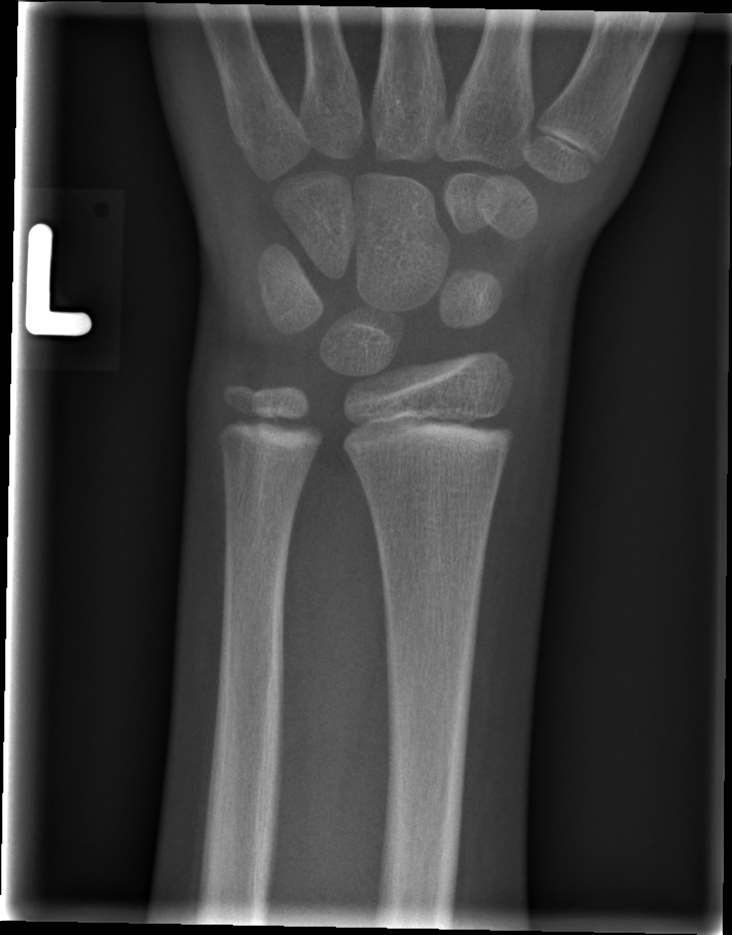
L plain radiograph of the wrist · frontal view.
Fx: none labeled